L wrist plain film, lateral projection

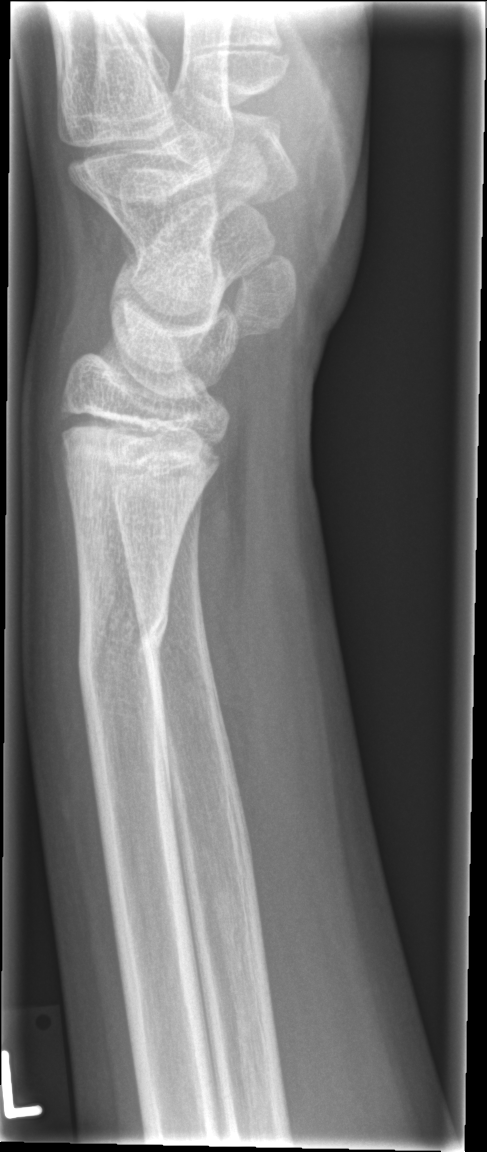
AO code: 23r-M/2.1
Fracture: bbox(76, 601, 171, 691)